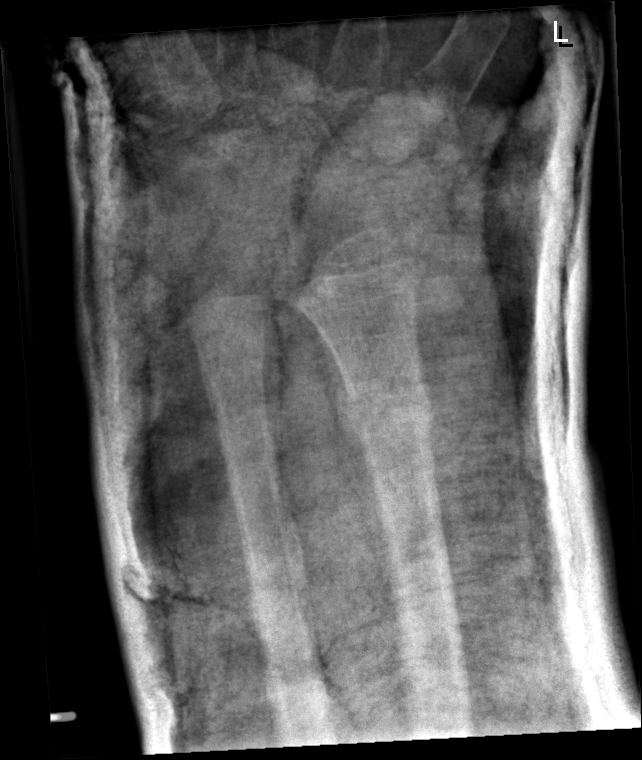 Lt pediatric wrist radiograph · PA projection · pediatric patient (male, age 3.9) · in cast:
* Boxes as x1,y1,x2,y2 (top-left / bottom-right, pixel units).
* Fracture classified AO/OTA 23r-M/3.1; 23u-M/2.1.
* Fx identified at (334, 376, 439, 448) (197, 328, 271, 400).